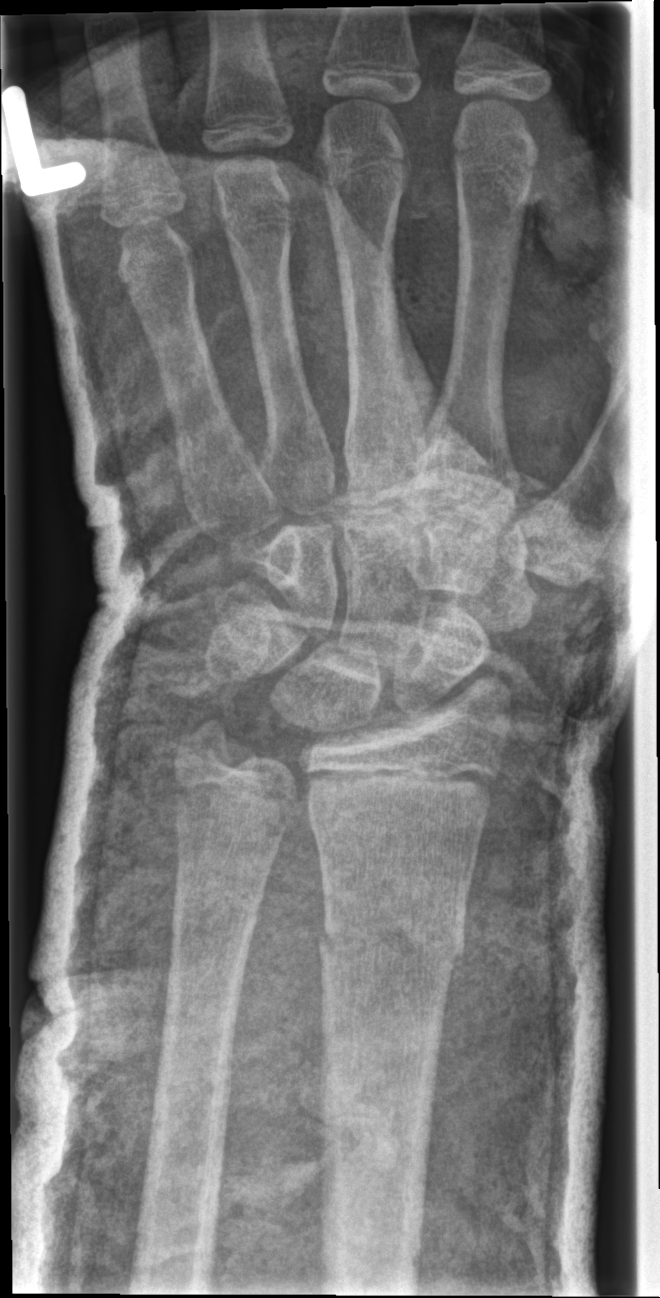 Frontal view · L plain radiograph of the wrist · pediatric patient (female, age 12.4) · cast present:
- Boxes as x1,y1,x2,y2 (top-left / bottom-right, pixel units).
- One bone fracture at (left=315, top=896, right=469, bottom=981).